R wrist radiograph; PA projection; 10.8y F; follow-up study; cast present —

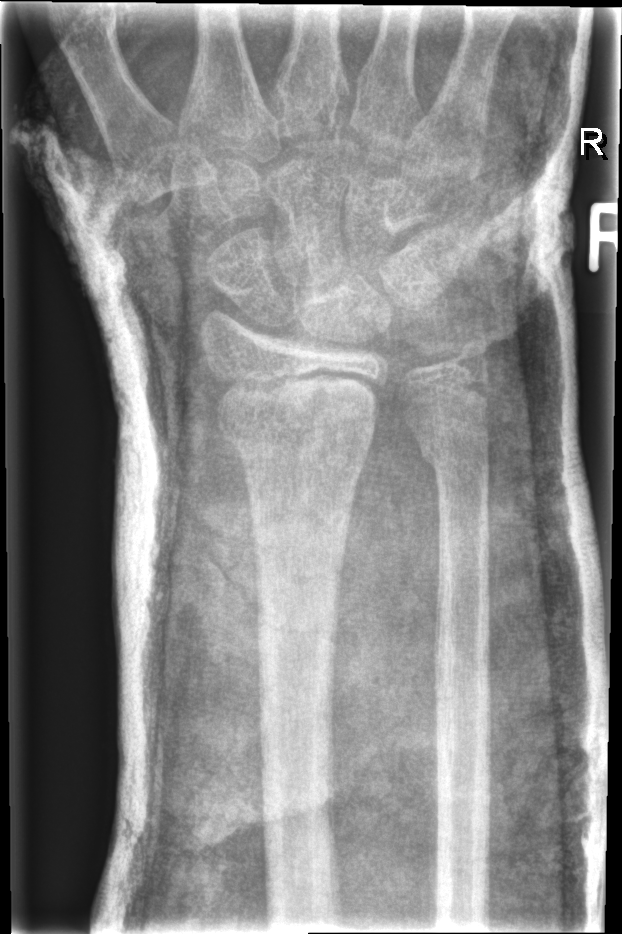 AO code 23r-E/2.1; 23u-M/2.1; 23u-E/7. Fracture identified at 217 379 377 444; 415 433 494 489; 449 331 497 376.